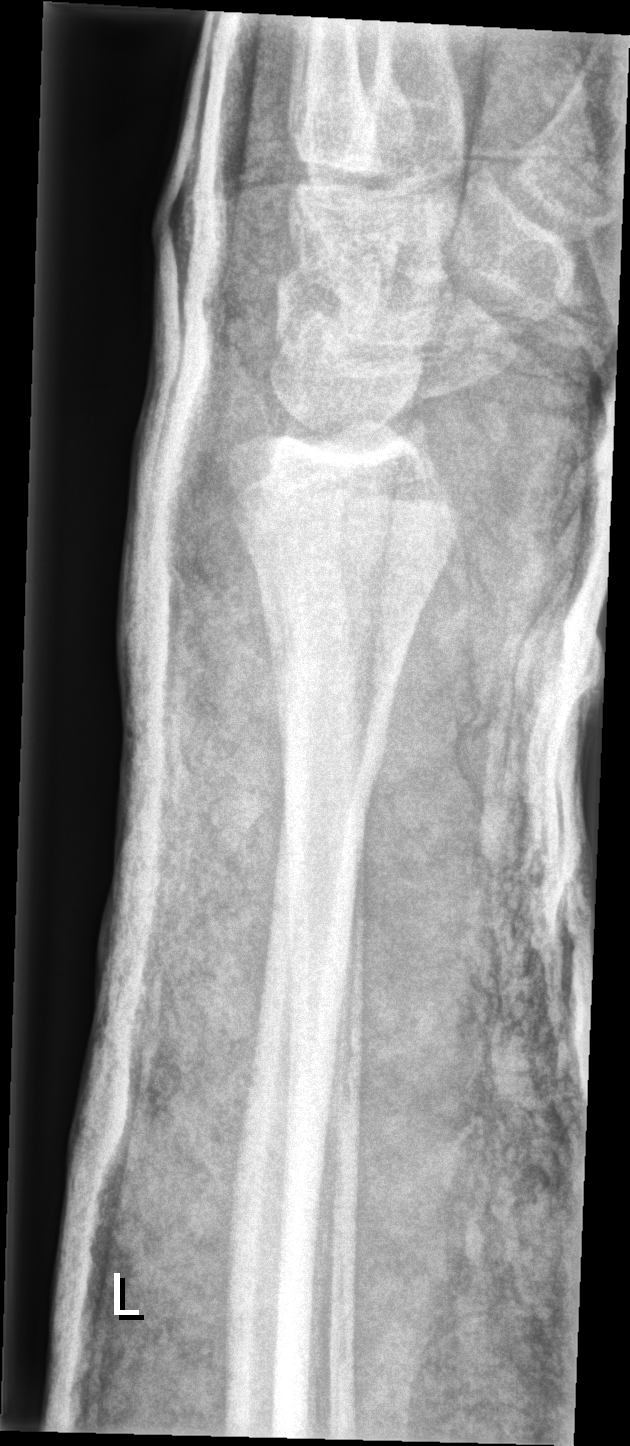

Left plain radiograph of the wrist · 13.6y M · imaged through cast:
(pixel coordinates, top-left origin, xyxy)
Fx: (220, 462, 470, 569)
AO/OTA: 23r-E/2.1; 23u-M/2.1